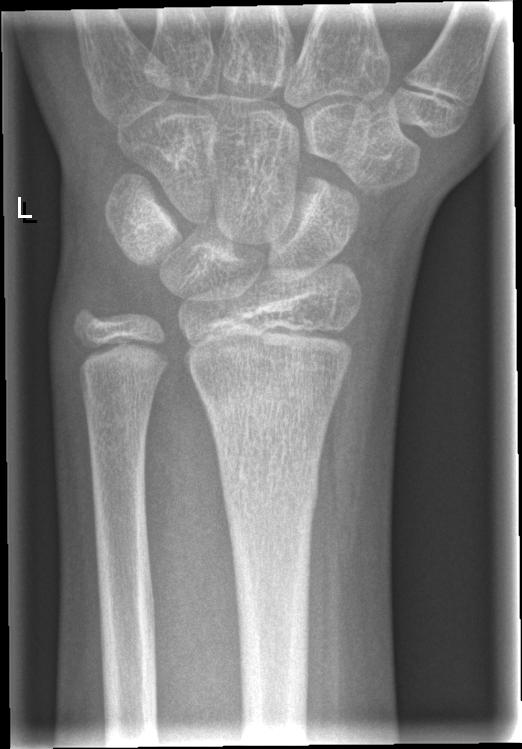

AP view; Lt wrist X-ray —
FINDINGS: (pixel coordinates, top-left origin, xyxy) AO code 23r-M/2.1. One bone fracture at bbox(219, 470, 322, 521).